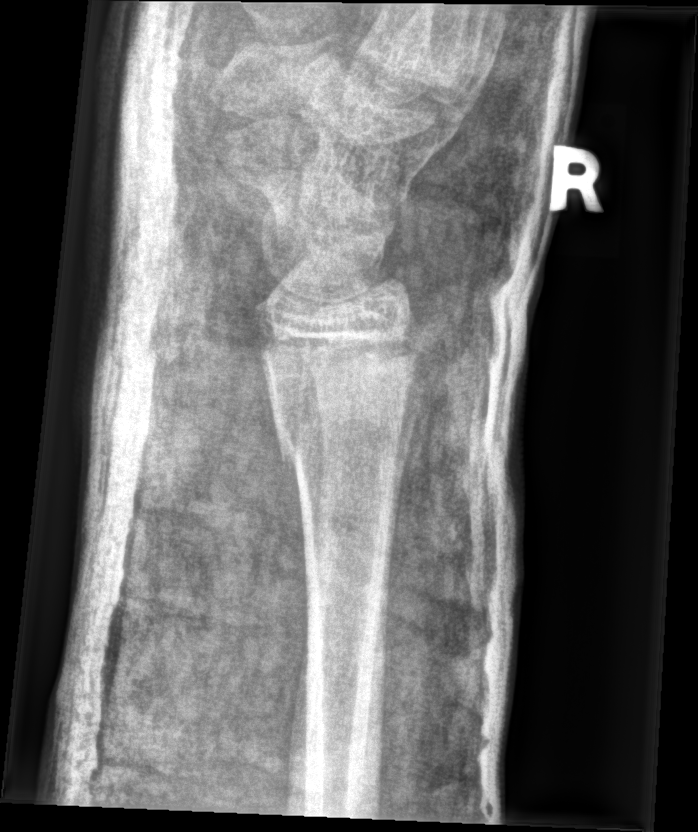
Right plain radiograph of the wrist; lateral; acquired on Siemens
AO/OTA = 23r-M/3.1
Fracture = (256, 342, 427, 474)